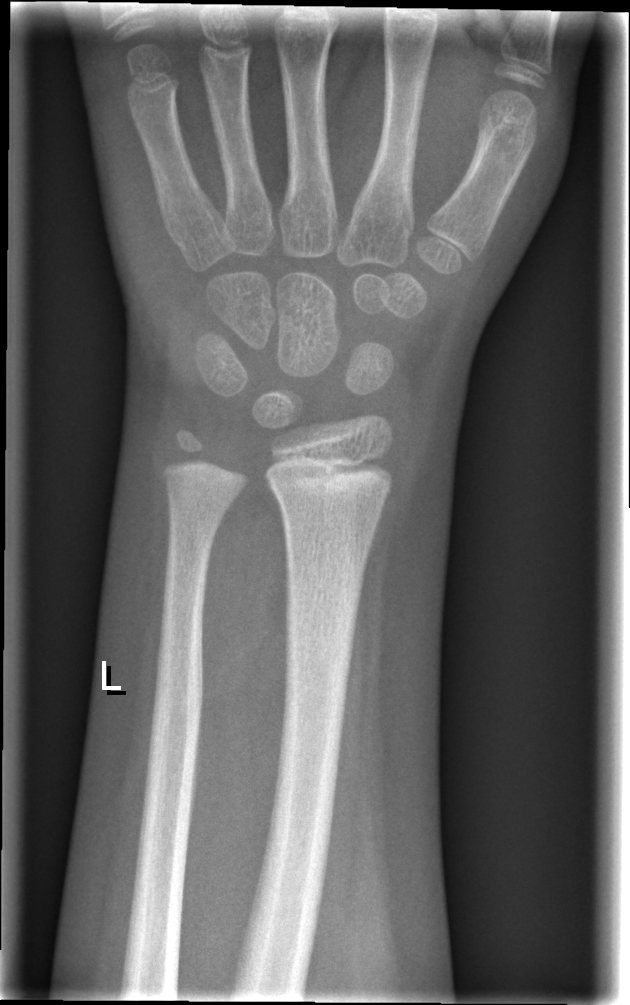 L plain radiograph of the wrist, PA, girl, 5.7 yo, initial study:
Fracture classified AO/OTA 23r-M/2.1.
Fracture present but not clearly seen in this view.